Left wrist pediatric wrist radiograph; frontal; imaged through cast; 568 x 802 px —

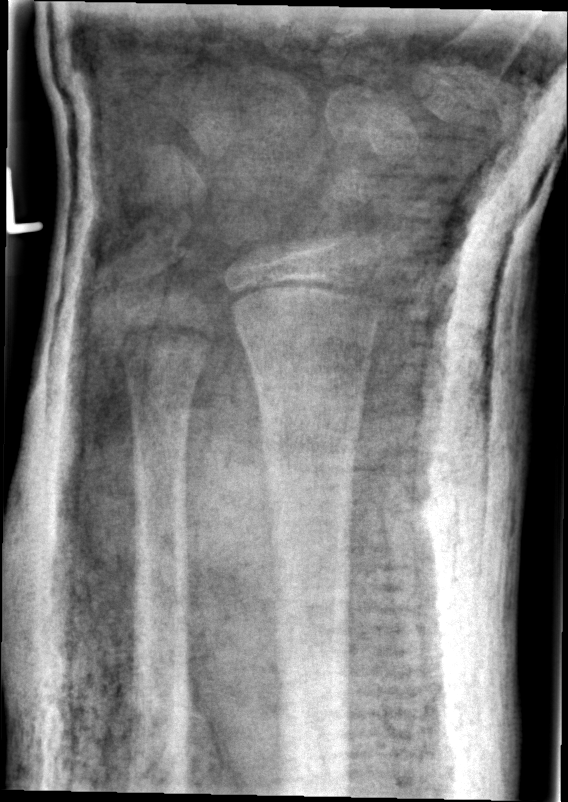

{
  "ao": "23r-M/3.1",
  "fracture": "[256, 381, 365, 460]"
}